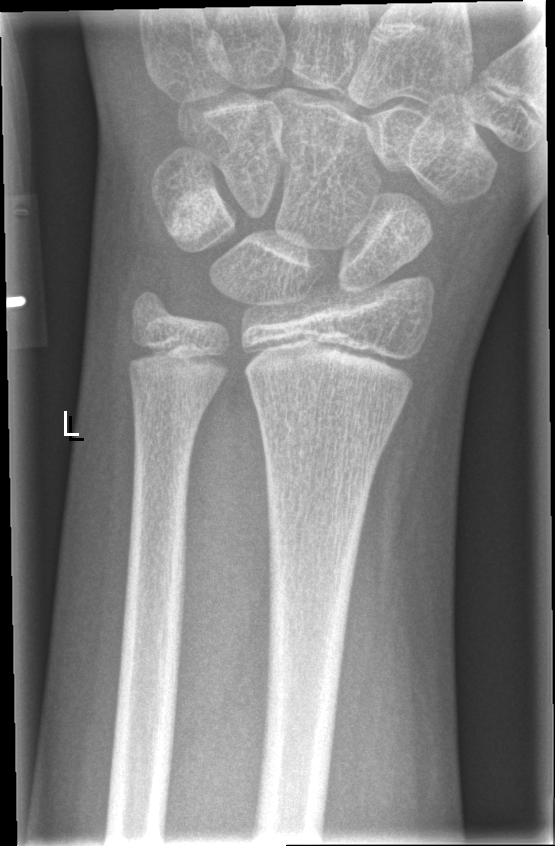

Frontal projection; L pediatric wrist radiograph; 13.3-year-old boy; Siemens; 555x846.
Q: Is there a fracture?
A: Fx: none